Rt wrist plain film; PA/AP view; boy, 12.7 yo; cast in situ; 82.5 mm image width
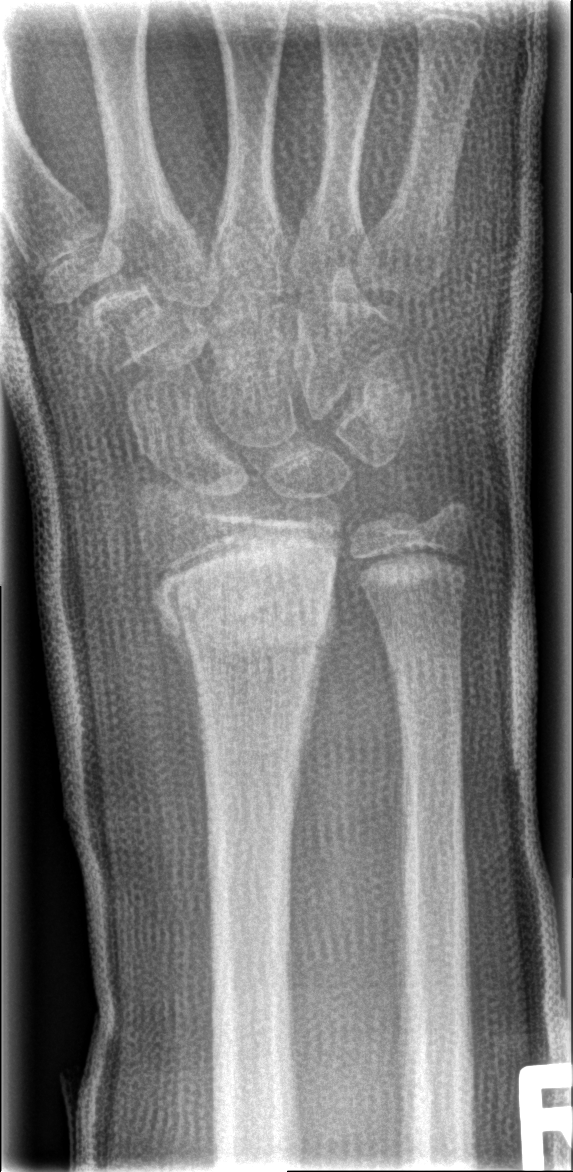
FINDINGS: (bounding boxes in image-pixel xyxy) Bone fracture: 146 527 342 664. AO/OTA classification: 23r-M/3.1; 23u-E/1.